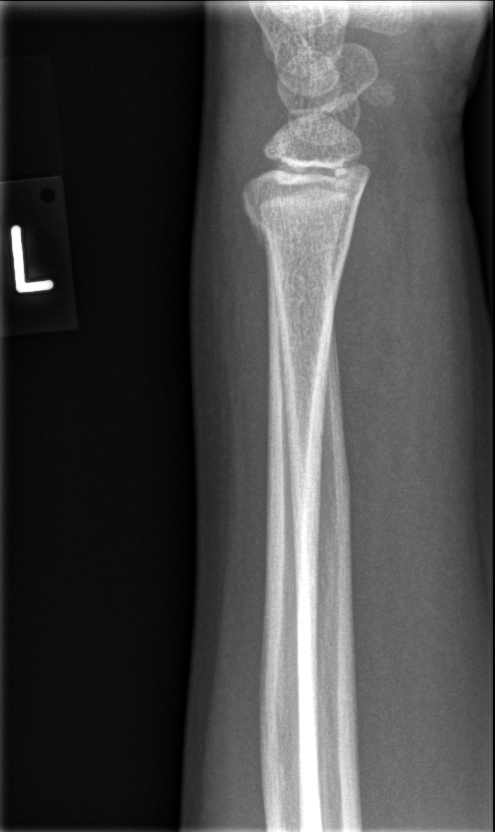
Lat | left wrist plain film | age 9.7 y, female | index exam —
AO classification: 23r-M/2.1
Pronator quadratus fat-pad sign: (330, 162, 417, 495)
Soft-tissue finding: (339, 132, 481, 584), (206, 67, 271, 410)
Fx: (239, 187, 362, 264)